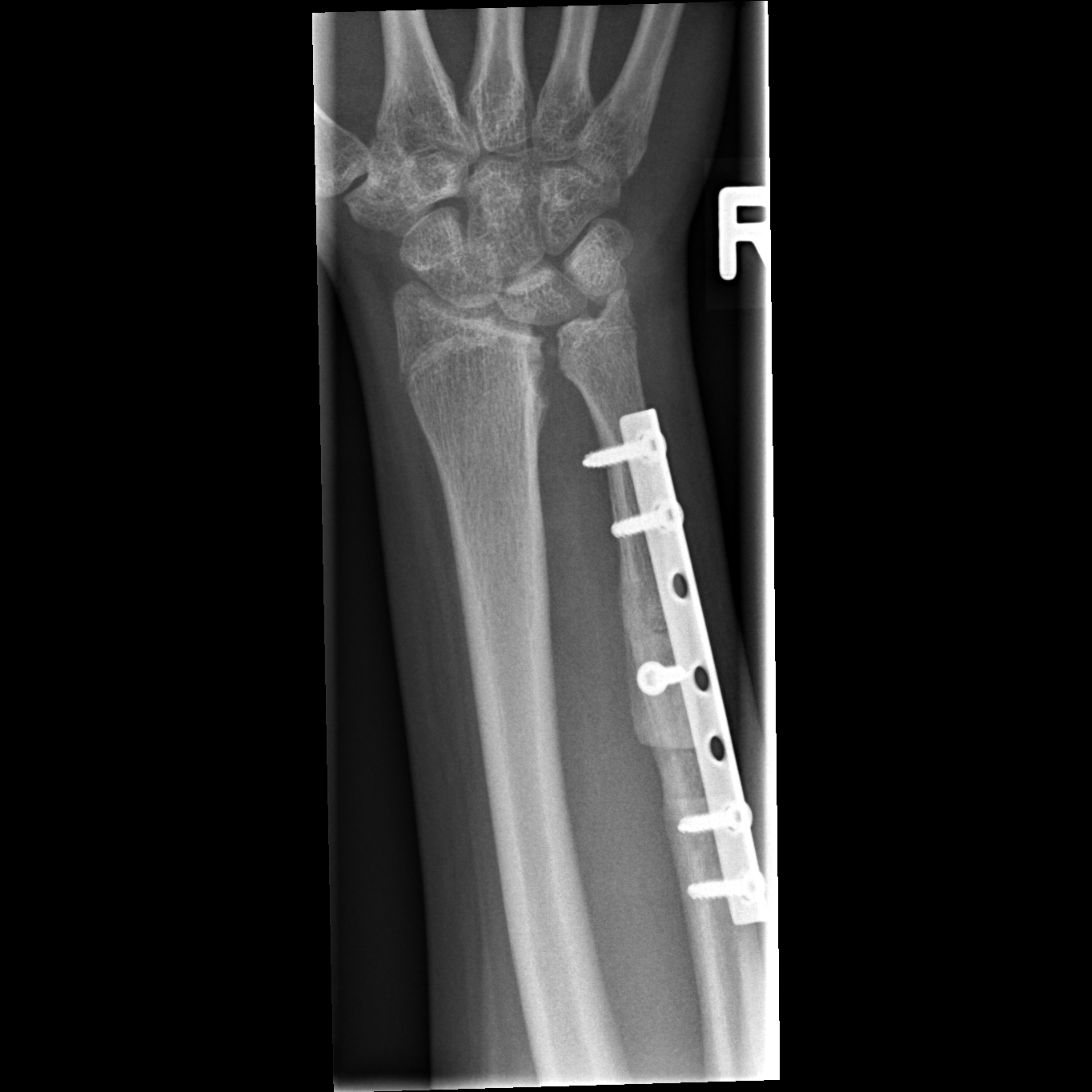
AP · right wrist XR.
Fx: none labeled
bone variant: 2 @ (left=520, top=276, right=639, bottom=428); (left=632, top=728, right=705, bottom=805)
hardware: (left=585, top=413, right=772, bottom=929)